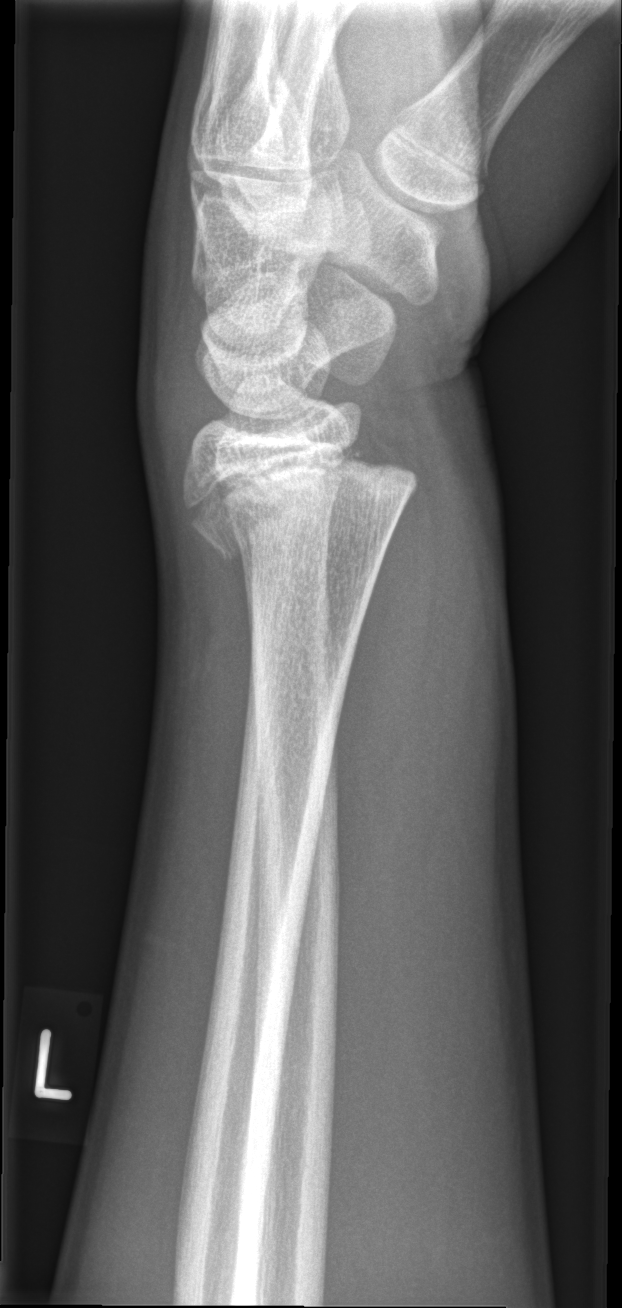 L wrist X-ray | lateral view:
Findings: (bounding boxes in image-pixel xyxy) Pronator quadratus fat-pad sign identified at <327,469>-<443,914>. Fracture: <181,434>-<424,570>.